Left wrist radiograph · PA/AP view · boy, 14.1 yo · 761 by 846 pixels

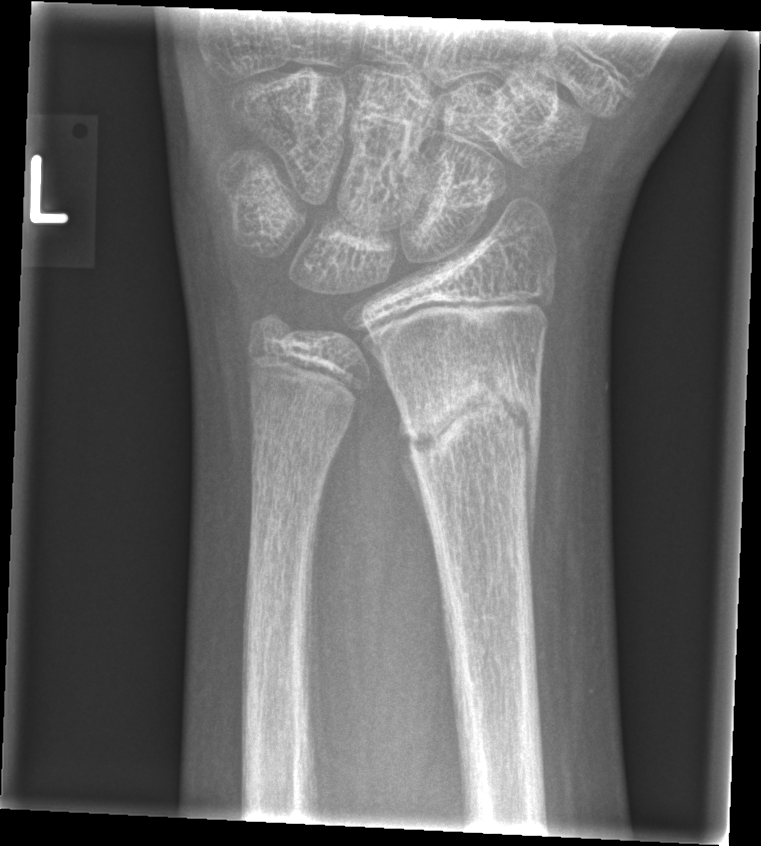

* Osteopenia.
* Bone variant: bbox(234, 234, 385, 429).
* AO code 23r-M/3.1; 23u-E/1.
* Periosteal new bone: bbox(395, 415, 432, 544); bbox(523, 377, 542, 572).
* Fx identified at bbox(397, 361, 543, 468).